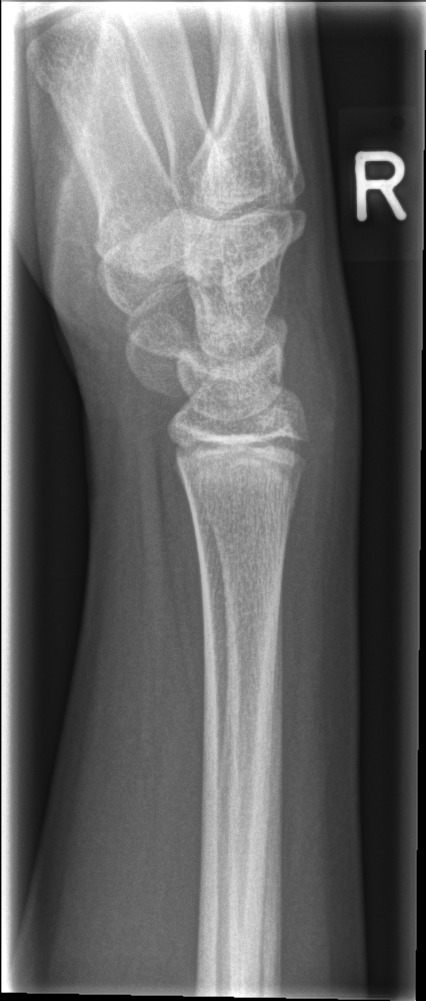

Lateral view; right wrist XR; age 10.9 y, female; acquired on Siemens:
Findings: No fracture bounding box.